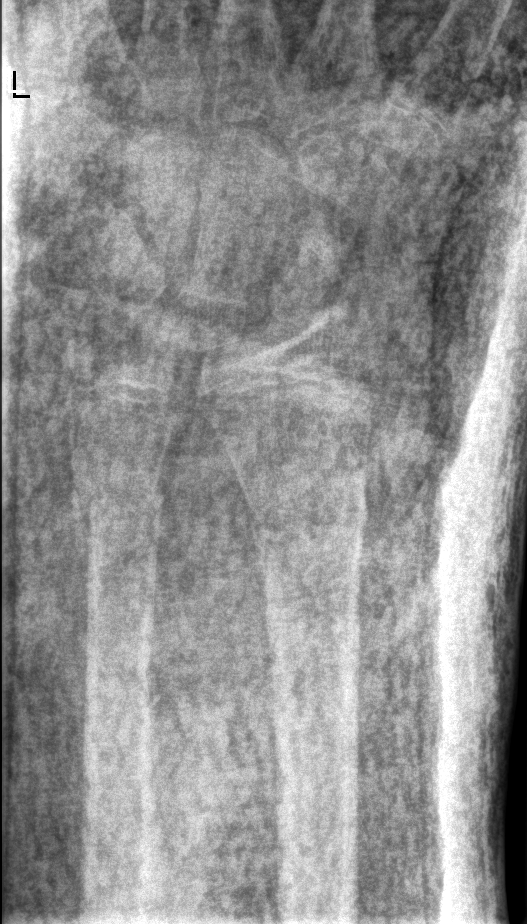
Lt wrist plain film; PA; 12.5-year-old male; subsequent exam; 527x924 —
AO code 23-M/3.1. Two bone fractures at 242 483 372 559 | 69 479 168 527.